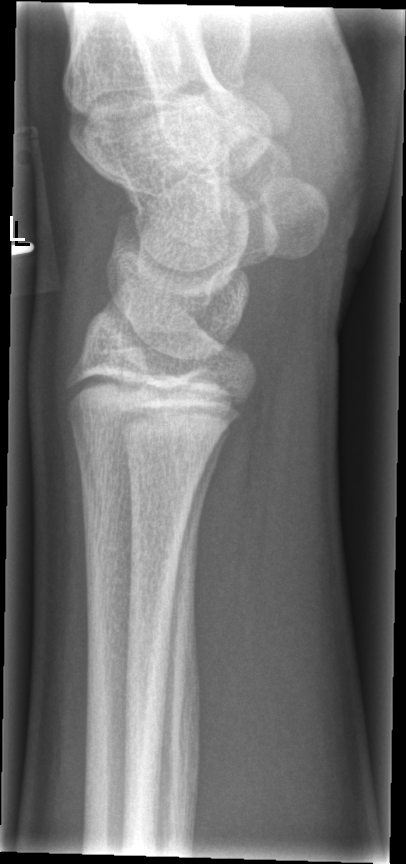

Lat projection | L wrist XR | 14.4y M
FINDINGS — Fracture: none labeled.